PA view; left wrist plain radiograph of the wrist; age 13.7 y, male.
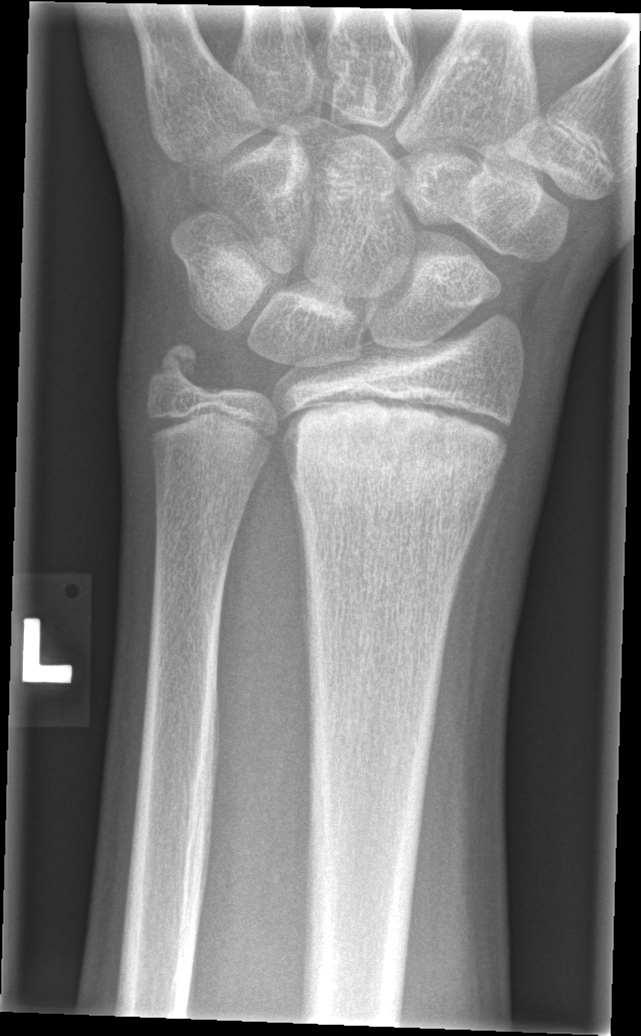

{
  "ao": "23r-E/2.1; 23u-E/7",
  "fracture": "bbox(282, 396, 510, 492) bbox(142, 336, 212, 404)"
}